AP view | Lt pediatric wrist radiograph | 5-year-old female | follow-up study | image width 84.1 mm.

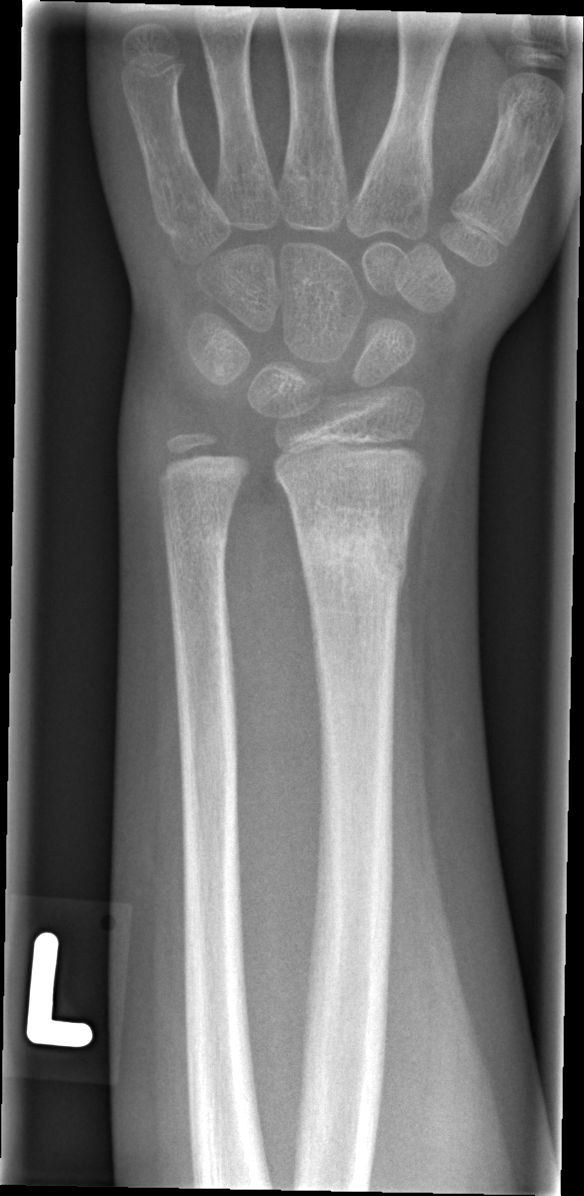

Fracture = bbox(293, 505, 411, 598); bbox(161, 513, 233, 562)
AO code = 23-M/2.1